Lt plain radiograph of the wrist | AP | 479 x 946 px

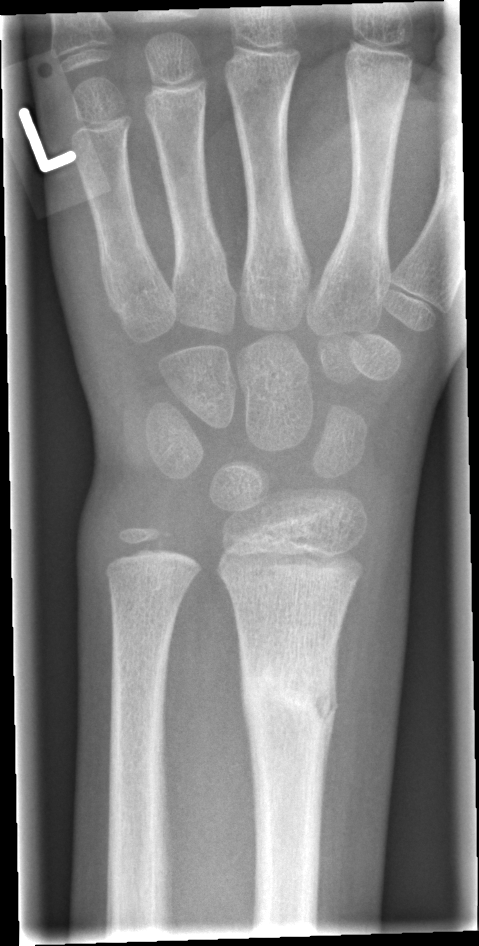 - Boxes as x1,y1,x2,y2 (top-left / bottom-right, pixel units).
- Fracture — (left=235, top=653, right=342, bottom=756).
- Fracture classified AO/OTA 23r-M/2.1.